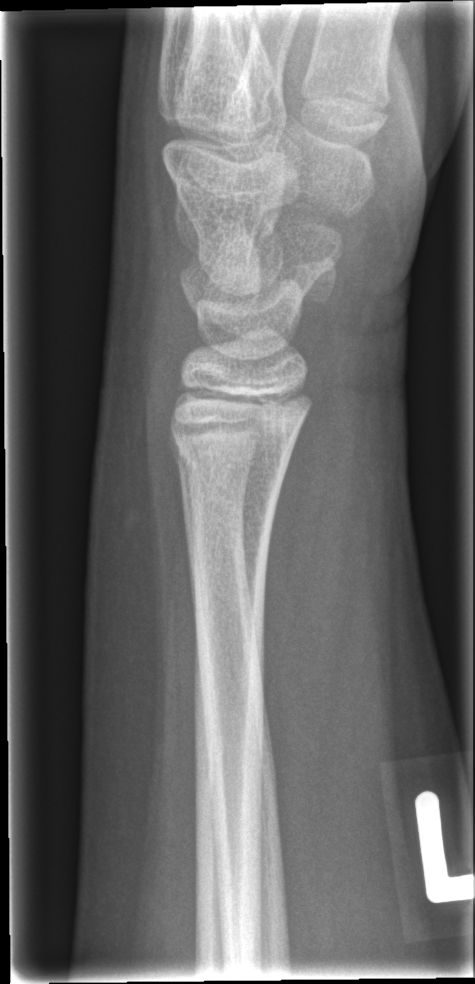 Lat view | L wrist X-ray | pediatric patient (male, age 11.2):
* Bone fracture: <168,429>-<294,495>.